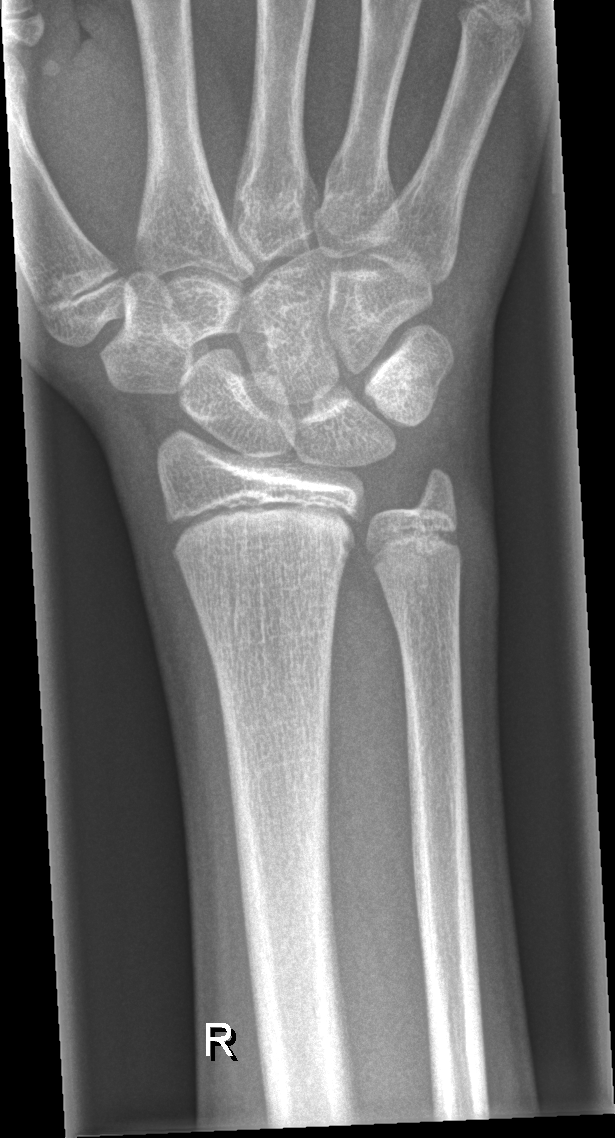
AP, R wrist X-ray, girl, 12 yo, presentation radiograph, image size 615x1138
FINDINGS — No Fx annotated.